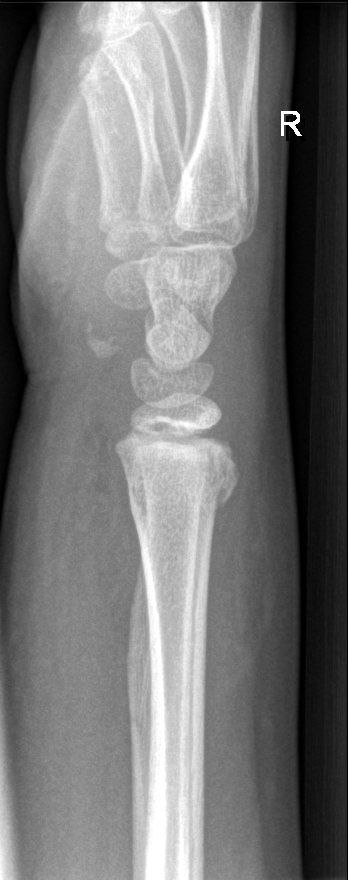

Lateral view · R wrist plain film · 8.4y F · acquired on Siemens.
Fracture classified AO/OTA 23r-M/2.1. One pronator sign at (46, 415, 144, 781). Fx — (121, 462, 242, 535).